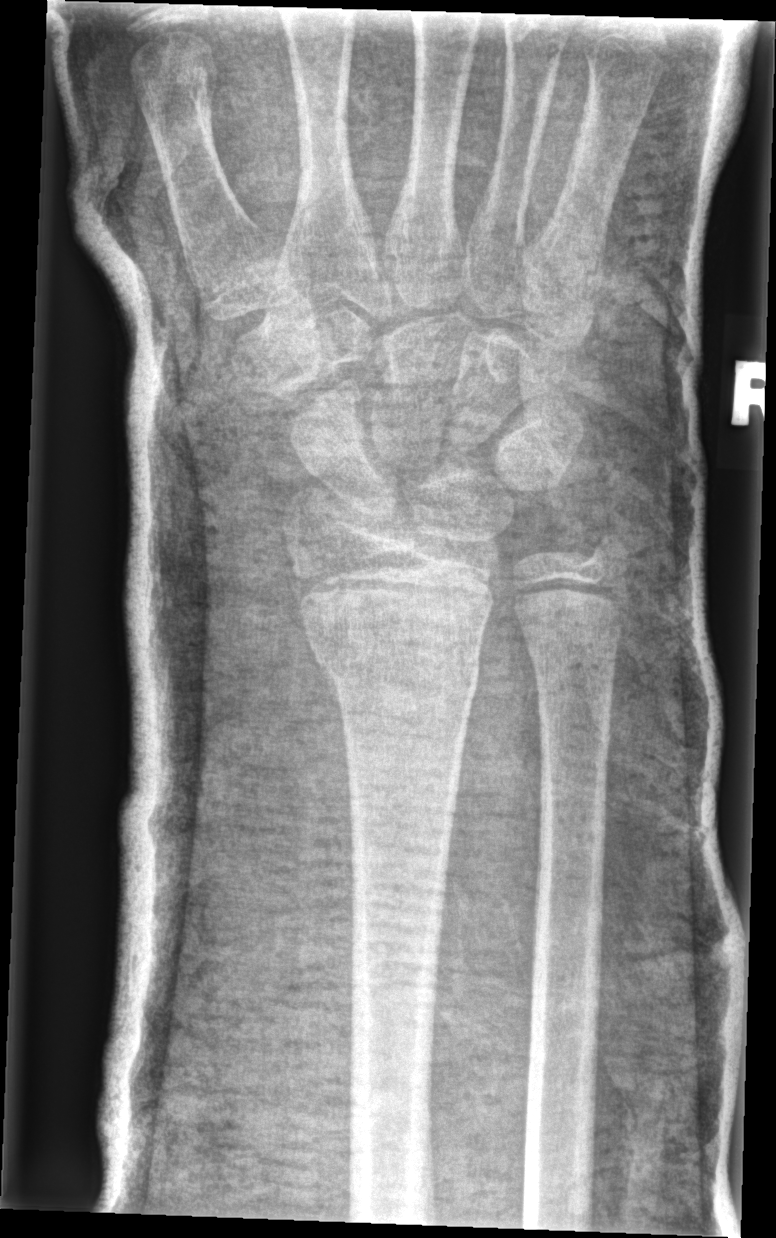 PA/AP view · right wrist XR · cast present · image width 111.7 mm · 776x1238 —
FINDINGS: (coordinates are [x1, y1, x2, y2] in image pixels) Fracture identified at [306, 607, 486, 701]. Fracture classified AO/OTA 23r-M/3.1; 23u-M/2.1.